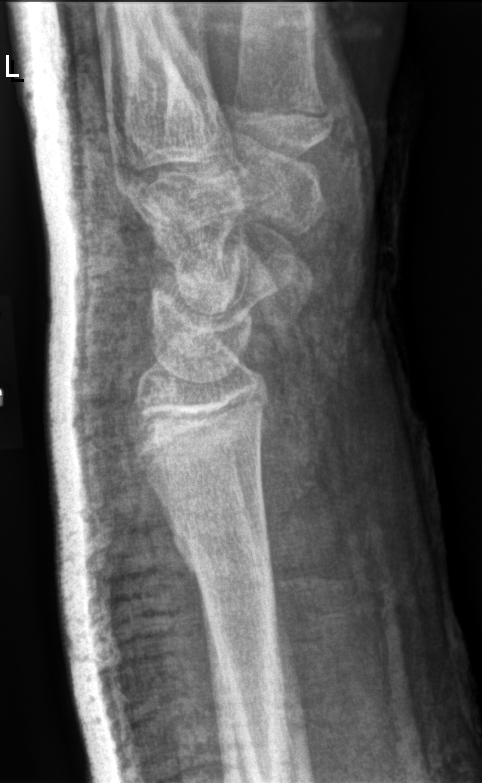

Left pediatric wrist radiograph | lat projection —
Fx = [x1=167, y1=502, x2=278, y2=594]
AO classification = 23-M/2.1; 23u-E/7